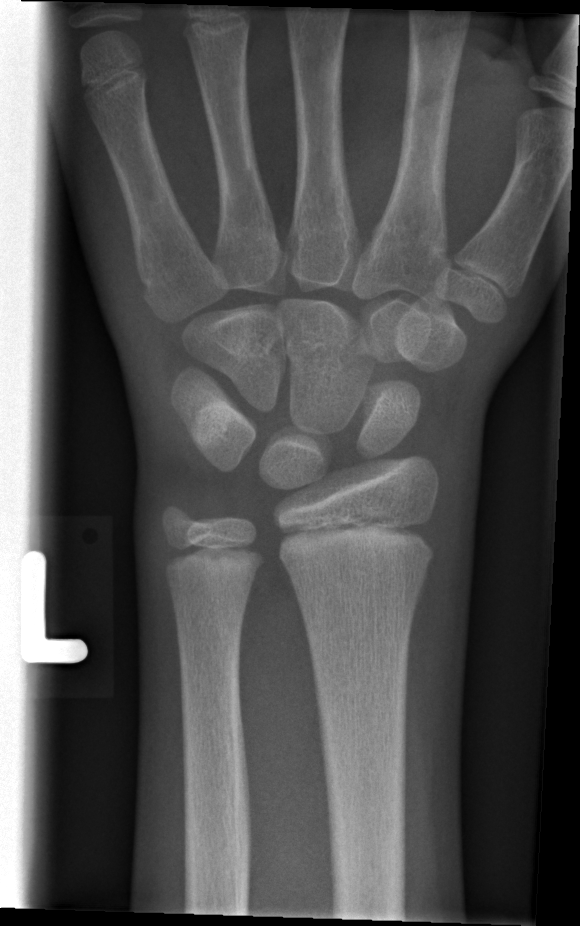

Left wrist plain radiograph of the wrist | AP | 8.6-year-old female —
Q: Fracture present?
A: No fracture bounding box